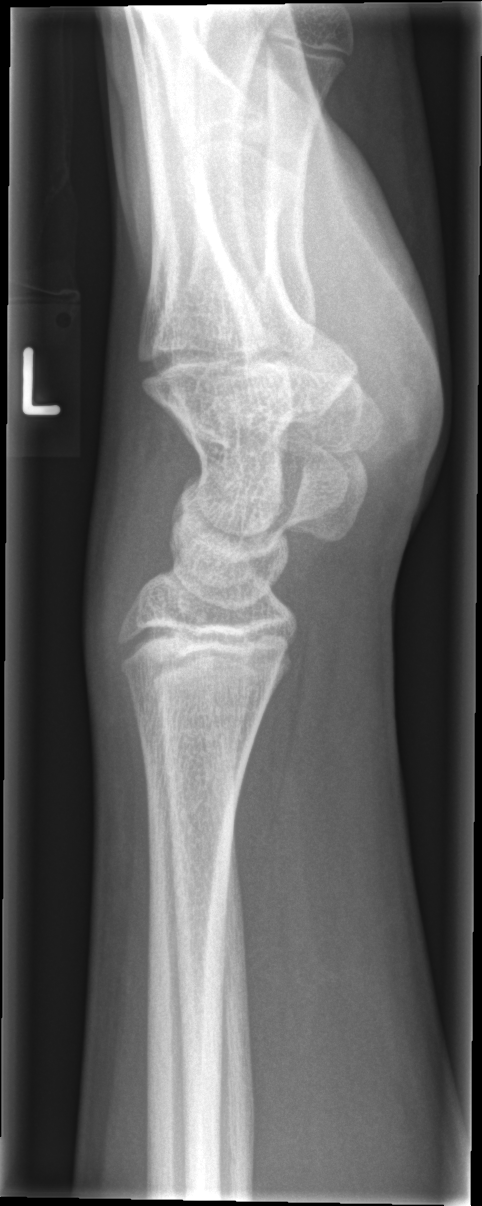 Left plain radiograph of the wrist | lat view | index exam | findings marked uncertain by the reading radiologist | 482 by 1206 pixels:
(pixel coordinates, top-left origin, xyxy)
AO classification: 23r-M/2.1
fracture: [114, 628, 284, 694]
soft tissue abnormality: [83, 421, 181, 723]